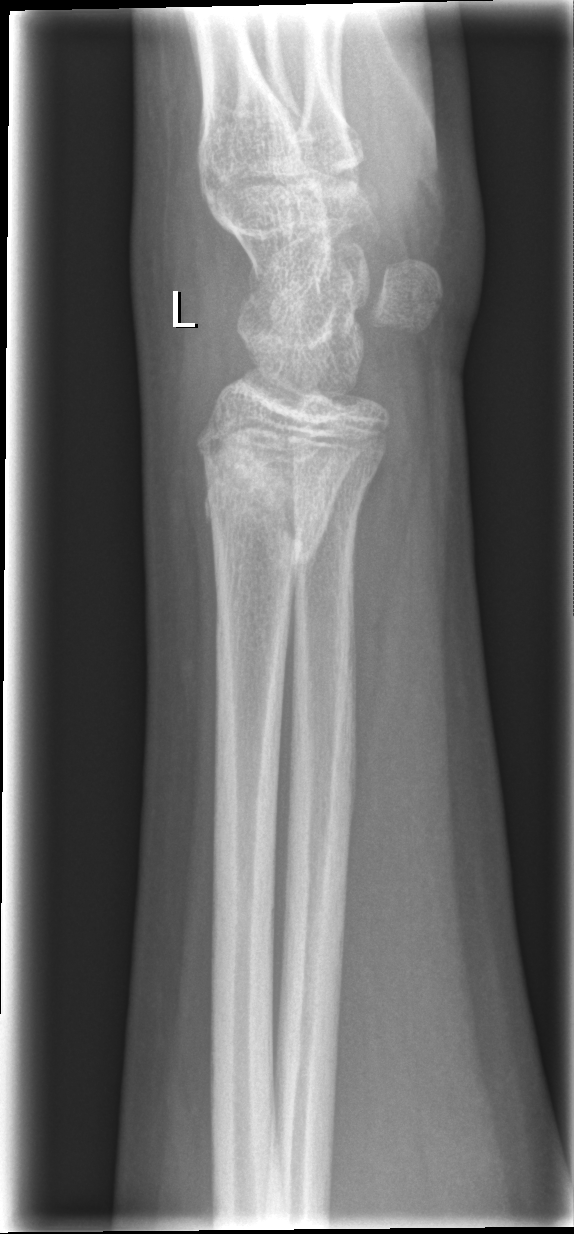 Lt pediatric wrist radiograph; lateral projection; girl, 13.9 yo:
Fx: [x1=194, y1=430, x2=362, y2=571]
osteopenia: present
AO code: 23r-M/3.1; 23u-E/7